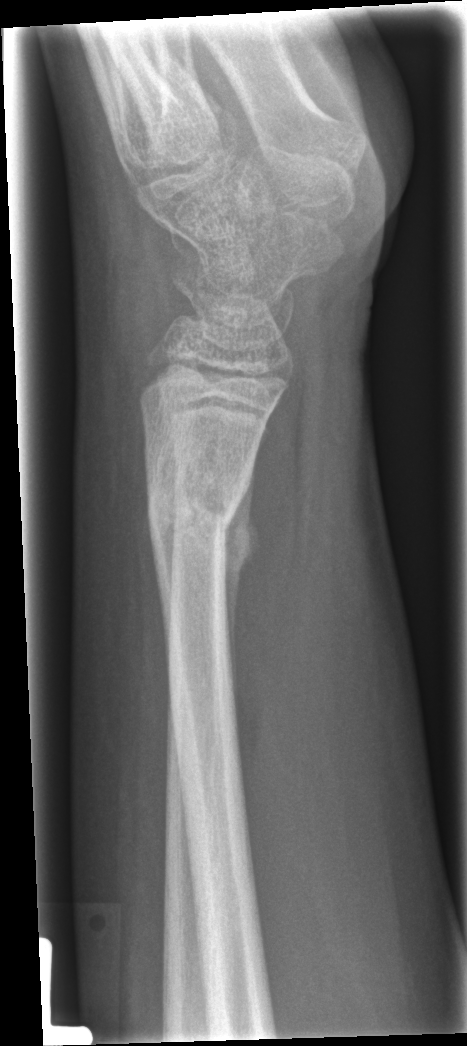

Lt plain radiograph of the wrist · lateral view · follow-up study · 467x1046.
(pixel coordinates, top-left origin, xyxy)
fracture: 1 @ bbox(146, 493, 260, 577)
periosteal reaction: bbox(224, 456, 260, 728)